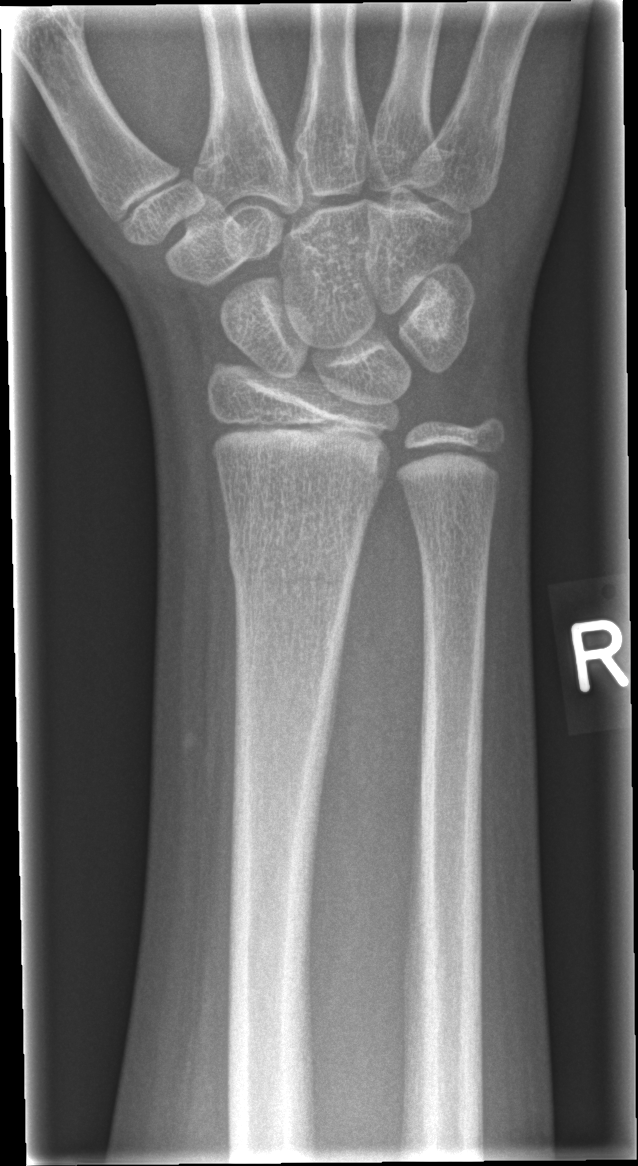 PA/AP view; right plain radiograph of the wrist; 11.2y F; index exam —
FINDINGS: (pixel coordinates, top-left origin, xyxy) One fracture at <223,517>-<365,602>.